R wrist XR; lat projection; 14y M; initial study:

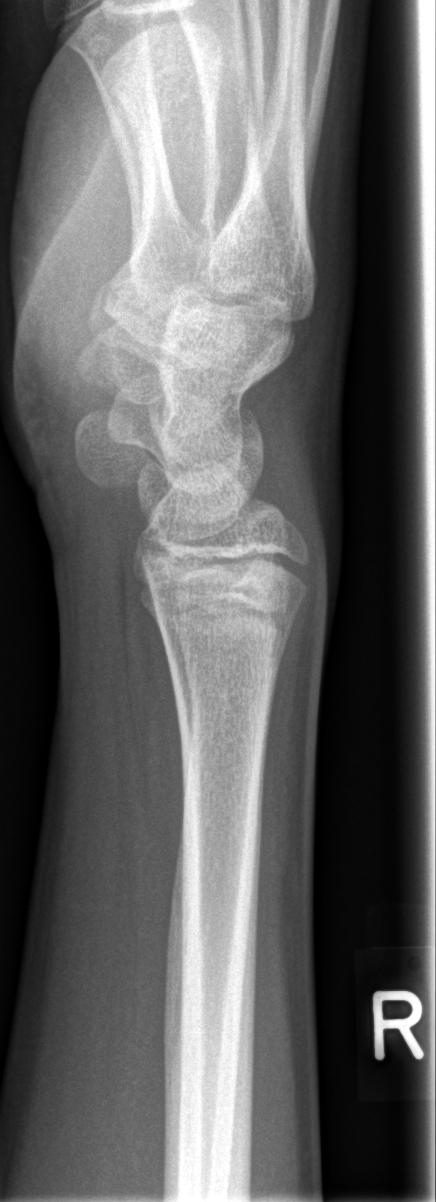
bone fracture = [146, 572, 312, 672]